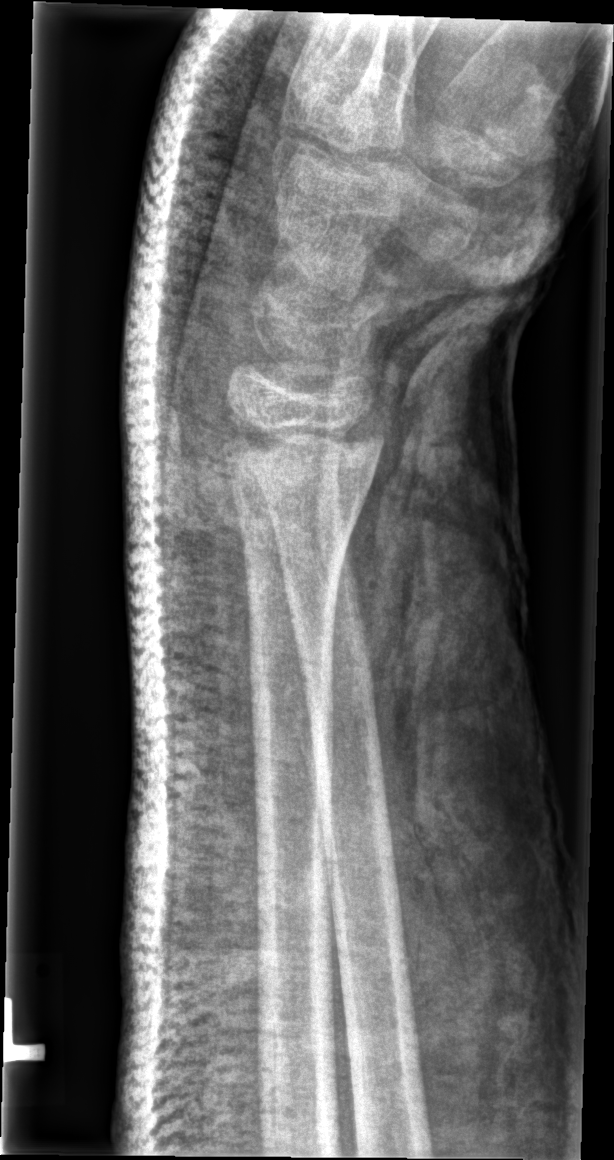
Left wrist XR | lat | in cast | detector: Siemens | 614x1160:
Coordinates are [x1, y1, x2, y2] in image pixels.
AO/OTA classification: 23r-E/2.1; 23u-E/7.
One fracture at (left=209, top=408, right=390, bottom=500).